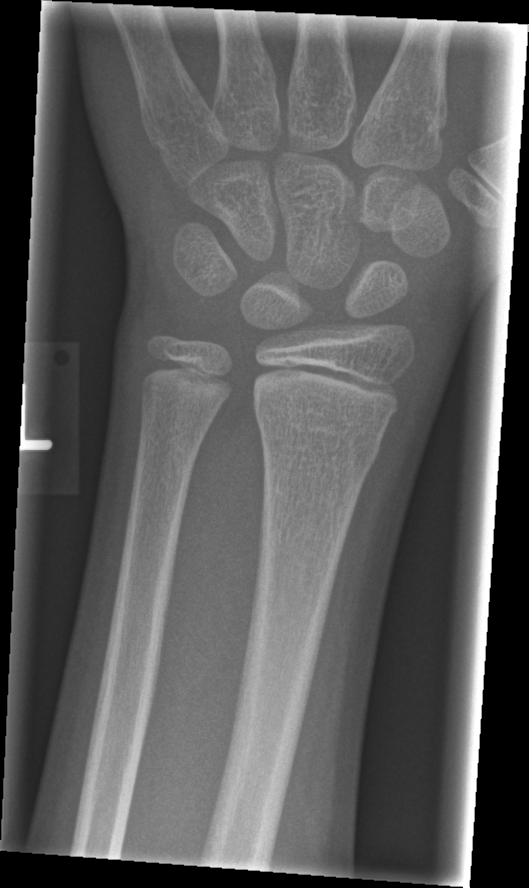 Left wrist XR | PA/AP —
Bone fracture identified at (left=252, top=395, right=386, bottom=470).
Fracture classified AO/OTA 23r-M/2.1.